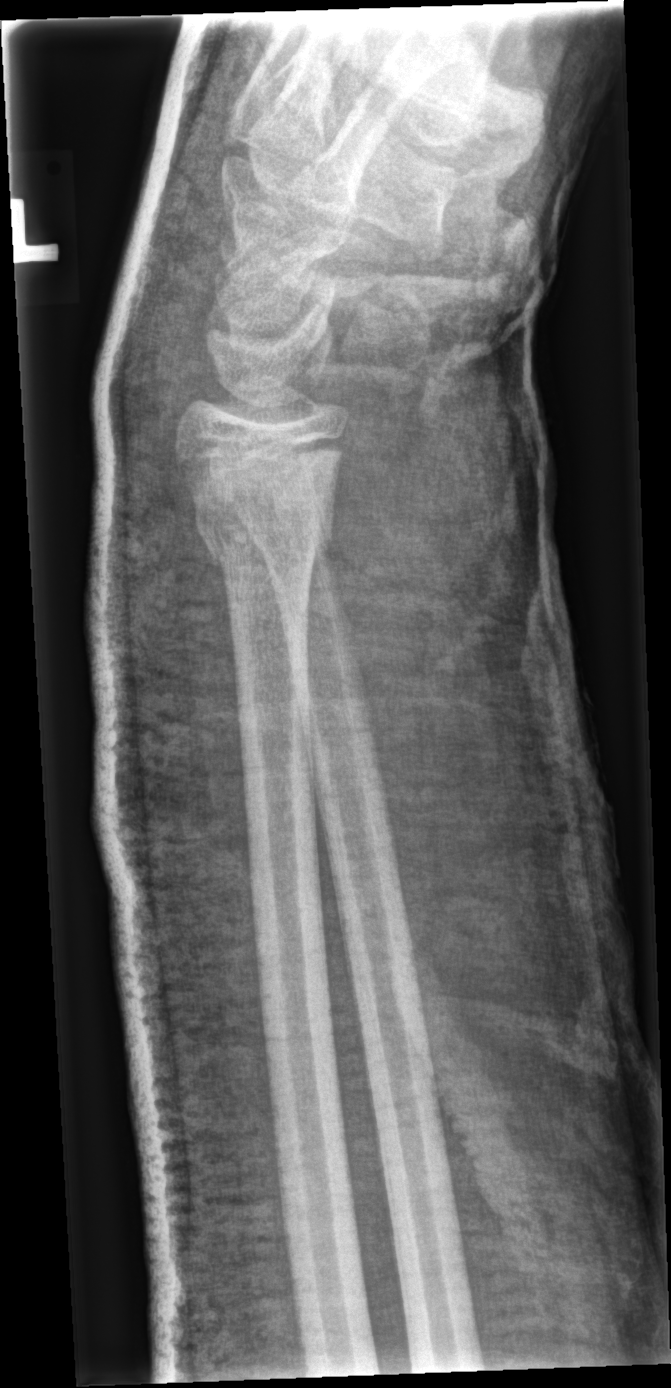

Lateral | Lt wrist radiograph | imaged through cast | 96.6 mm image width —
Bone fracture — (179, 499, 343, 585).